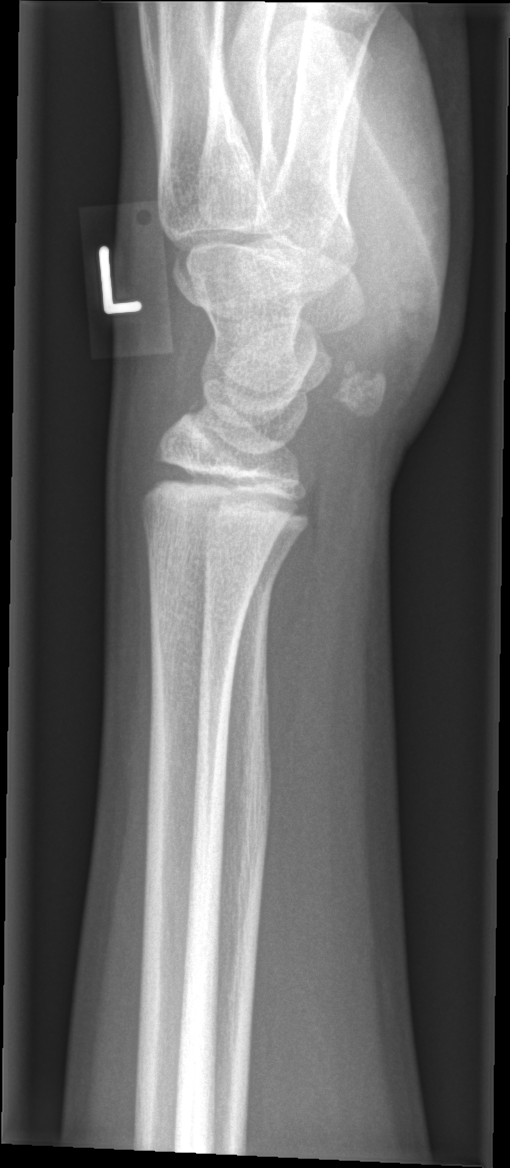

Lt wrist plain film, lat projection, pediatric patient (male, age 11.8) —
• AO code 72B(c).
• Fx: present but not clearly seen in this view.